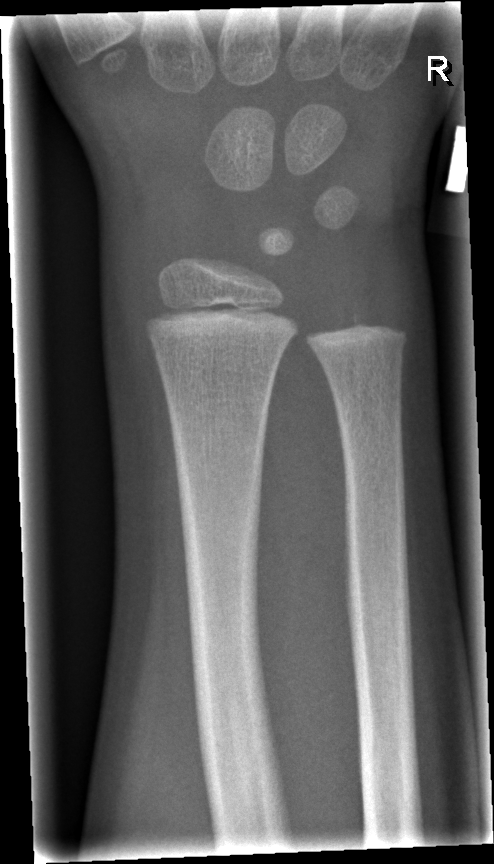

Right wrist radiograph; PA view; 5-year-old male; 494 by 864 pixels
Q: Is there a fracture?
A: Fracture: none labeled